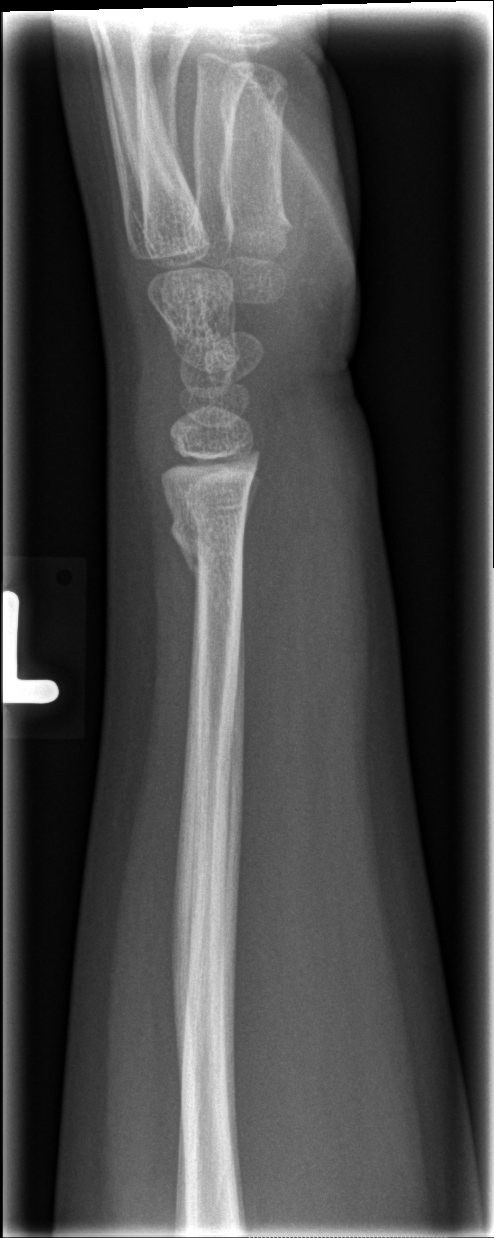
Left wrist XR | lat | 494x1238 —
Fx: 165 510 251 583
AO code: 23-M/2.1